PA; right wrist pediatric wrist radiograph; imaged through cast —
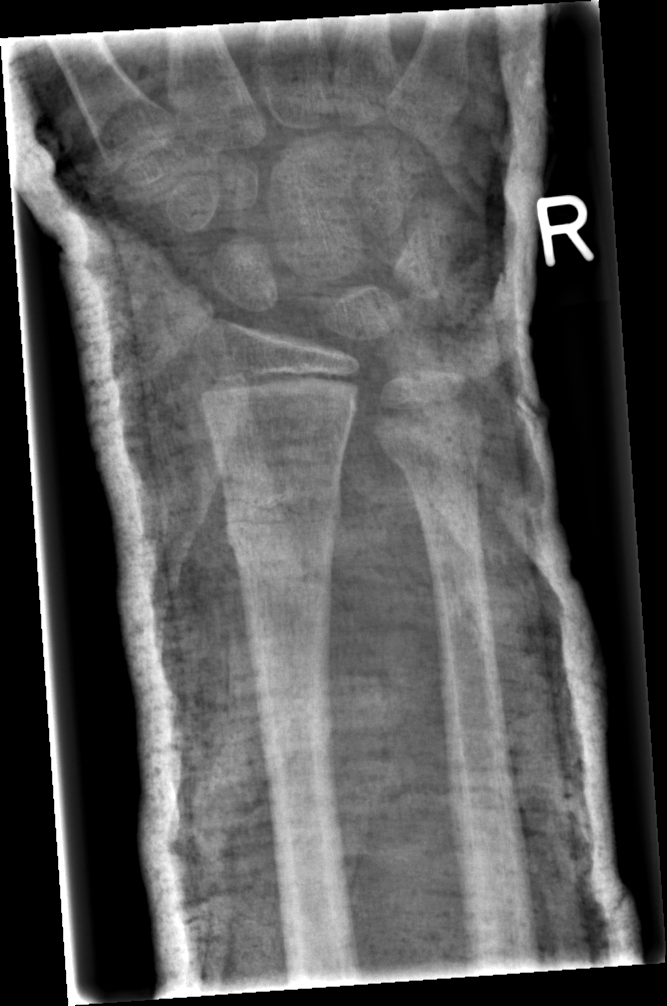 (boxes as x1,y1,x2,y2 (top-left / bottom-right, pixel units))
Fx: <221,473>-<346,564>, <379,408>-<486,476>